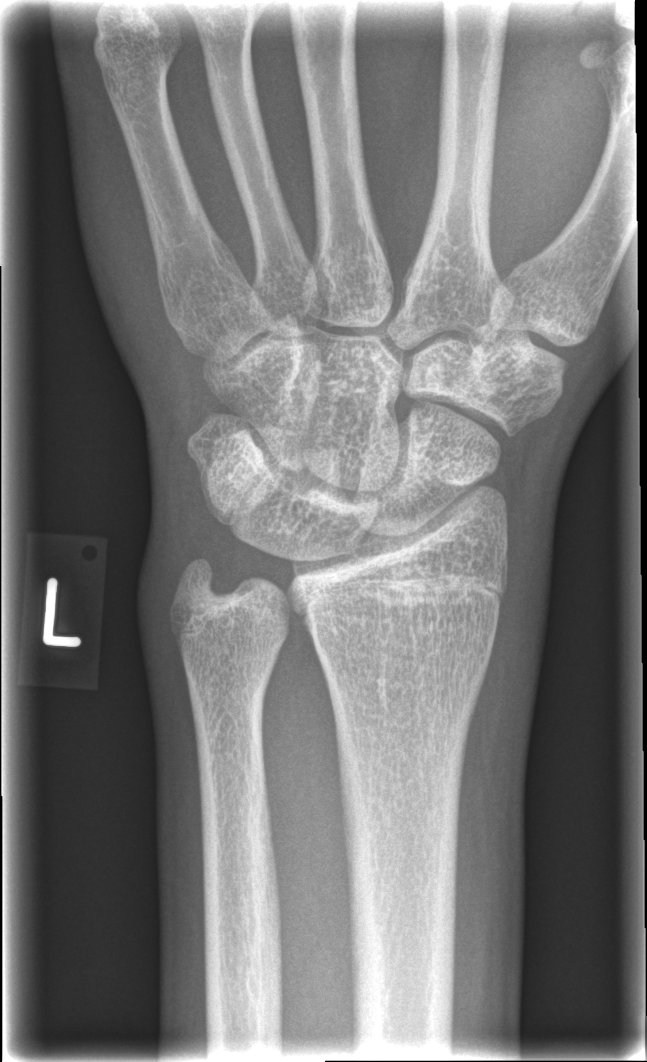

PA | left wrist pediatric wrist radiograph | 15.4y M:
• Fracture: none labeled.